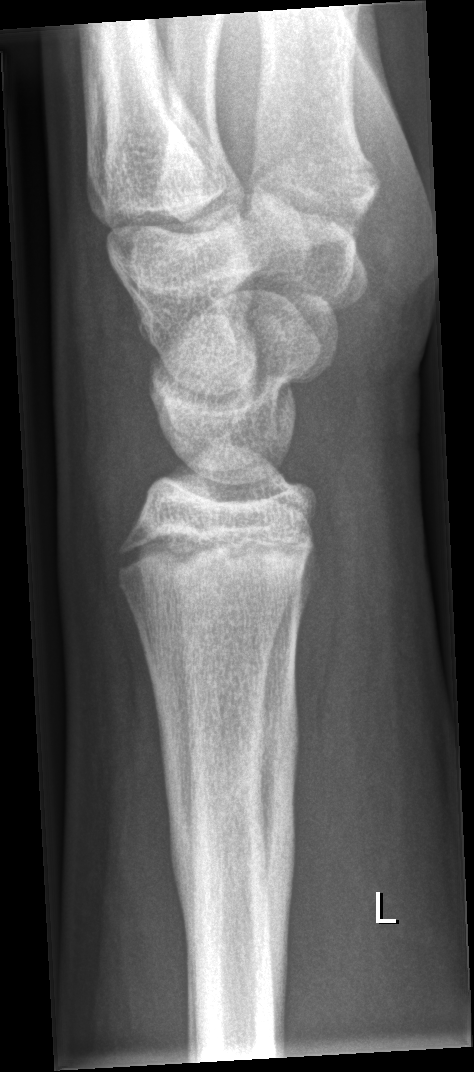 Lateral view · L wrist radiograph · 14.8y M.
Q: Fracture present?
A: Bone fracture: 144 616 304 1036